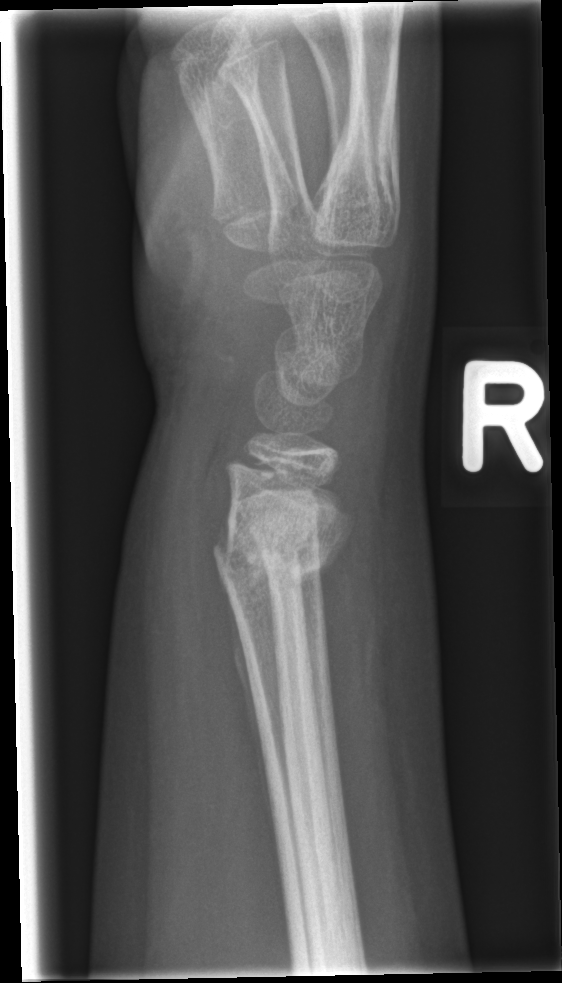
Right wrist X-ray · lateral view · follow-up study:
- Bounding boxes in image-pixel xyxy.
- AO code 23r-M/3.1.
- One periosteal new bone at <216,566>-<278,858>.
- Osteopenic.
- Bone fracture identified at <208,512>-<340,591>.